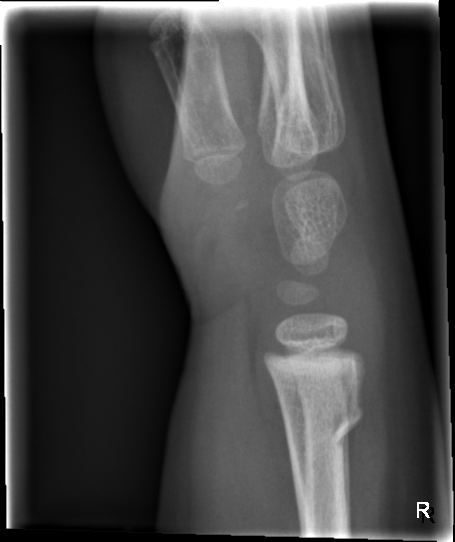 Lateral projection; R wrist plain film; girl, 4.2 yo
(coordinates are [x1, y1, x2, y2] in image pixels)
AO classification: 23-M/2.1
Fx: 1 @ <278,385>-<366,456>